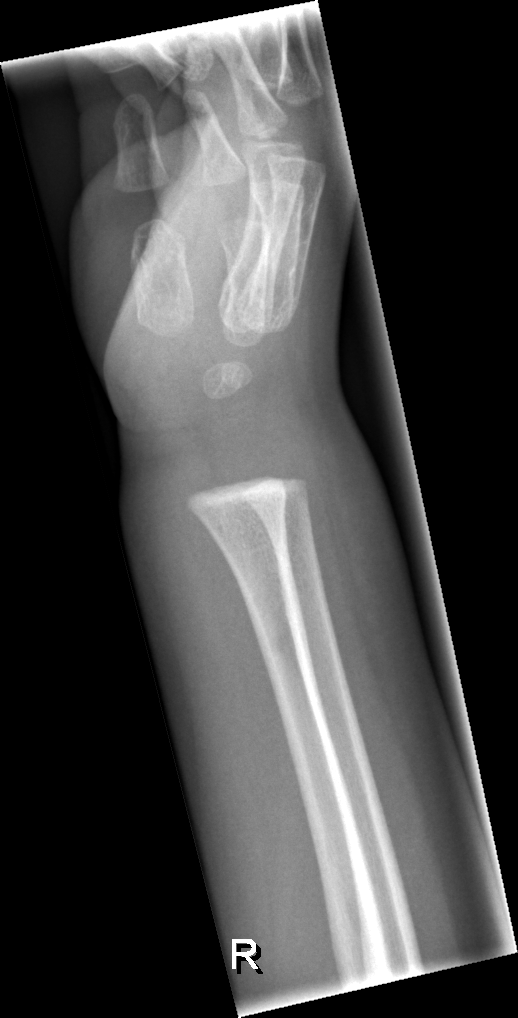

Rt wrist X-ray, lateral view, 74.6 mm image width, 518 x 1018 px —
{"fracture": "none labeled"}